Lat projection | Lt wrist radiograph | female, 15.1 yo.

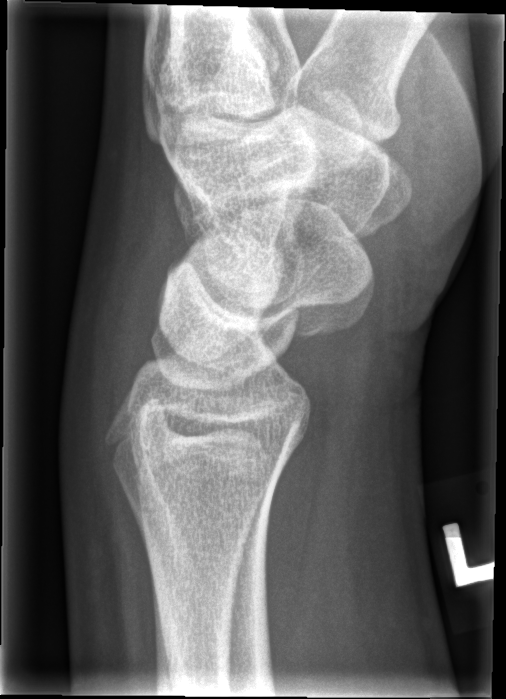
Fx = none labeled